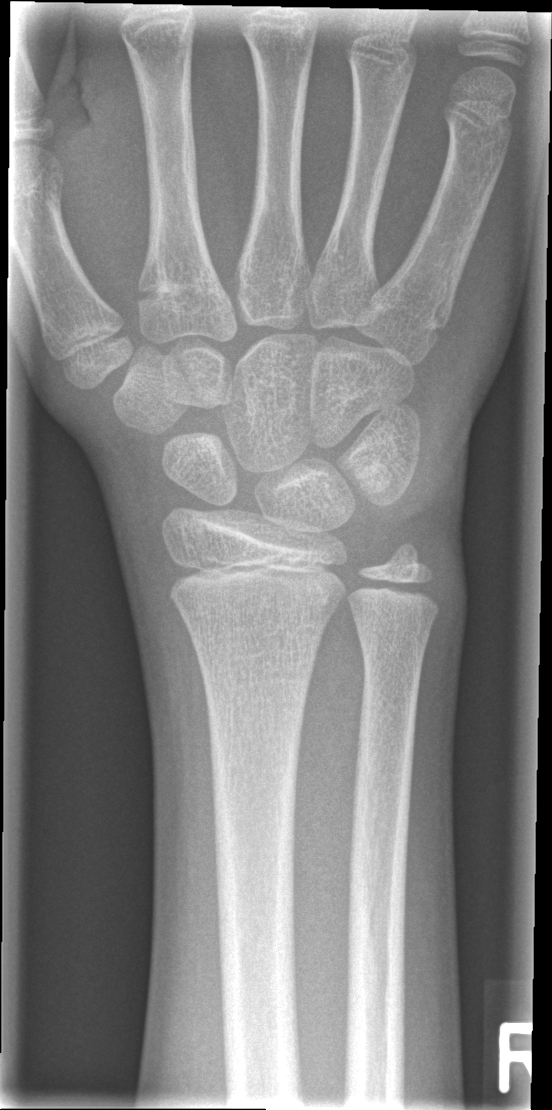 PA/AP view; right wrist plain radiograph of the wrist; 9y F; image width 79.5 mm; 552 by 1110 pixels:
No fracture labeled.